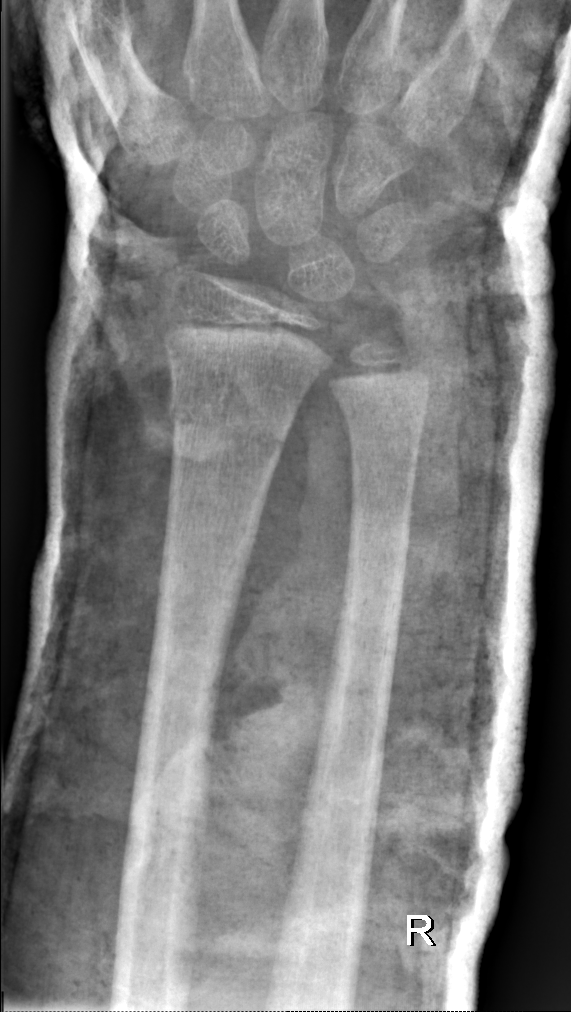

R plain radiograph of the wrist · frontal projection · female, 6.6 yo · 571 by 1012 pixels —
One fracture at (left=163, top=391, right=293, bottom=461).